Lat projection; left plain radiograph of the wrist; in cast; Siemens:
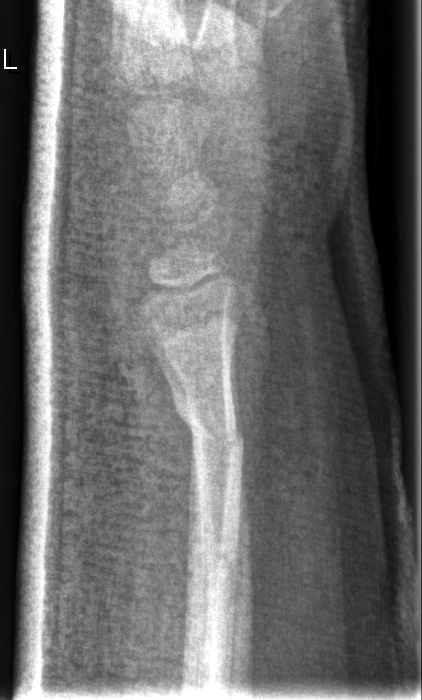 Bone fracture: (left=170, top=394, right=246, bottom=456).
AO code 23r-M/3.1; 23u-M/2.1.